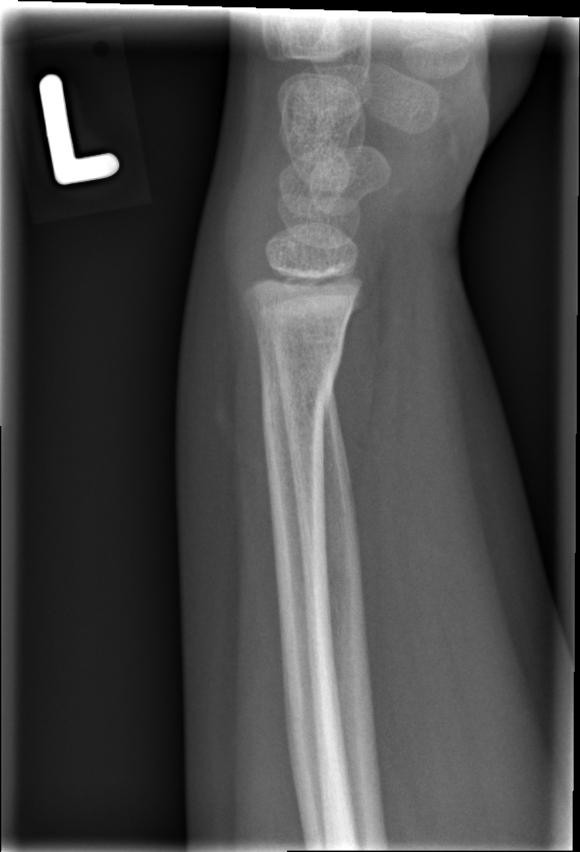
Lt pediatric wrist radiograph, lateral, index exam, 580x852:
FINDINGS — Fracture identified at 257 346 348 426.